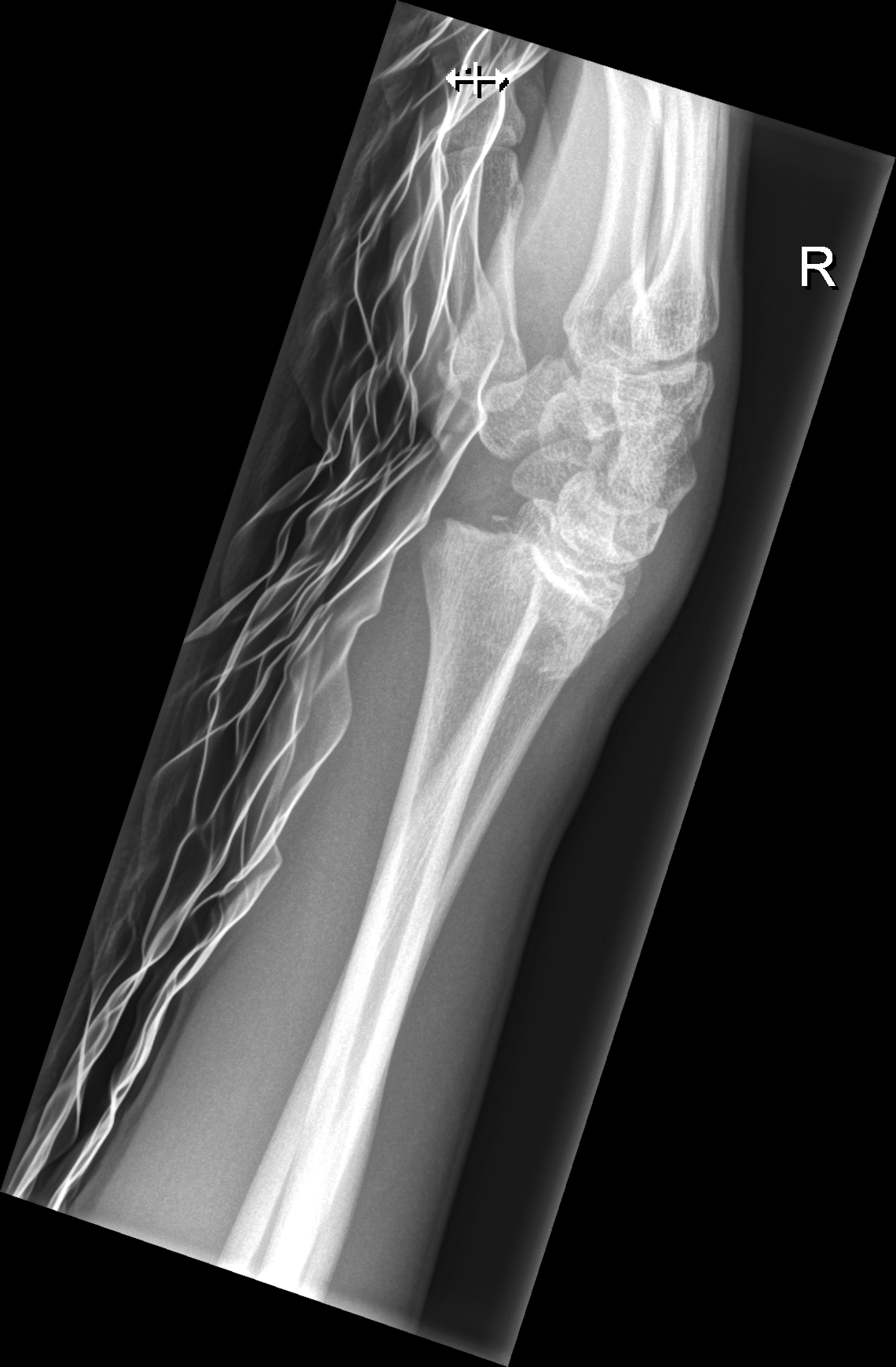 Lateral view · Rt wrist radiograph · 16.1-year-old boy · index exam —
• Coordinates are [x1, y1, x2, y2] in image pixels.
• Fx: (left=412, top=510, right=631, bottom=685).
• Fracture classified AO/OTA 23r-E/2.1; 23u-E/7.